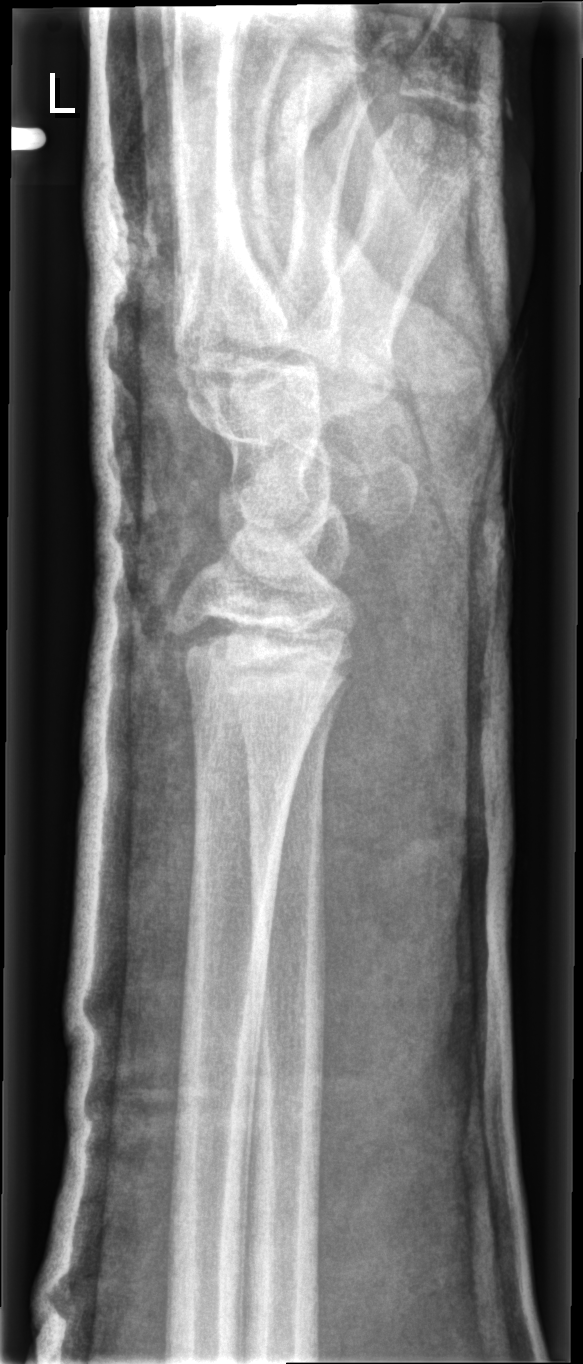 Lat projection, left wrist radiograph, pediatric patient (male, age 15), acquired on Siemens
ao: 23r-E/2.1
fracture: (163, 608, 356, 686)